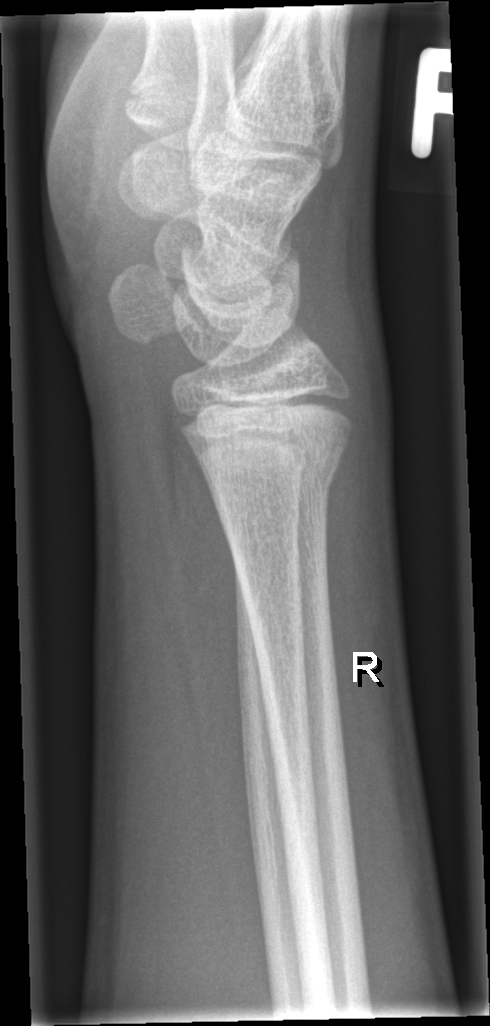
Right pediatric wrist radiograph | lateral | pediatric patient (boy, age 11.2) | acquired on Siemens —
(boxes as x1,y1,x2,y2 (top-left / bottom-right, pixel units))
fracture = 1 @ 199,434,350,524
AO/OTA = 23r-M/2.1